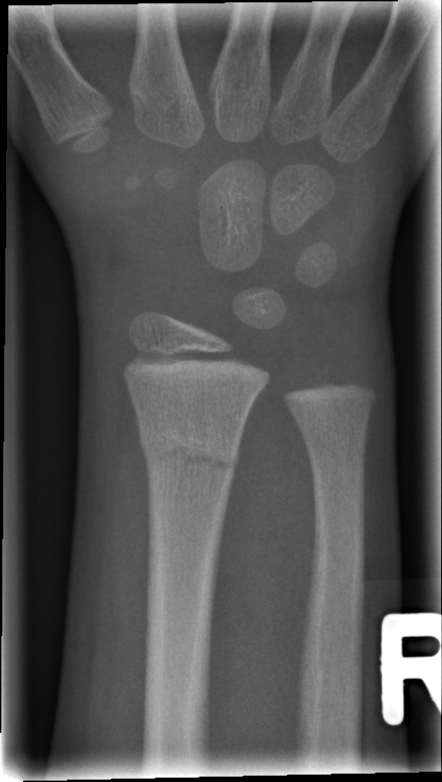
Right plain radiograph of the wrist | PA view | 63.6 mm image width | image size 442x782
Fx = 1 @ <137,422>-<243,480>